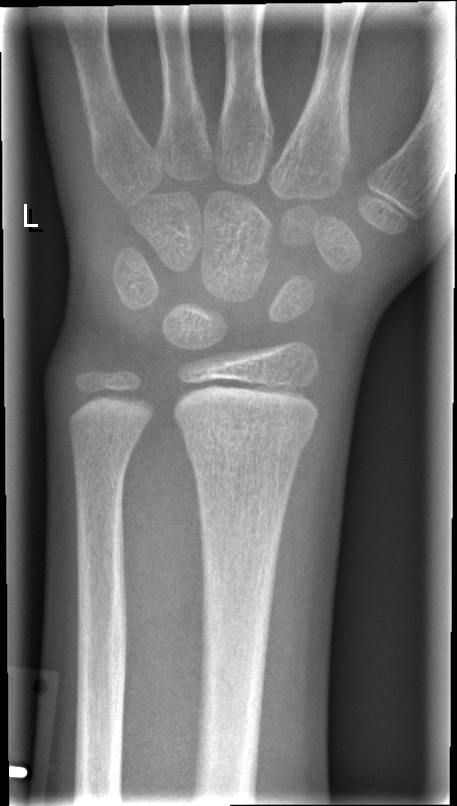 PA/AP view, wrist XR, pediatric patient (female, age 7):
• Fracture classified AO/OTA 23r-M/2.1.
• Fx: (177, 413, 314, 464).